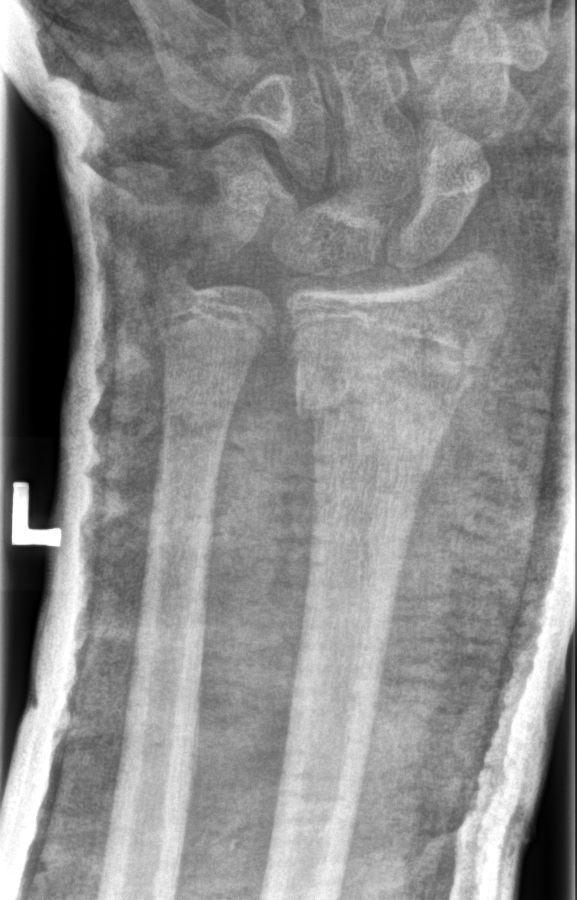 PA/AP; left wrist plain film; imaged through cast; detector: Siemens:
* Bone fracture: (left=293, top=355, right=473, bottom=460) (left=150, top=252, right=207, bottom=306).
* Fracture classified AO/OTA 23r-M/3.1; 23u-E/7.